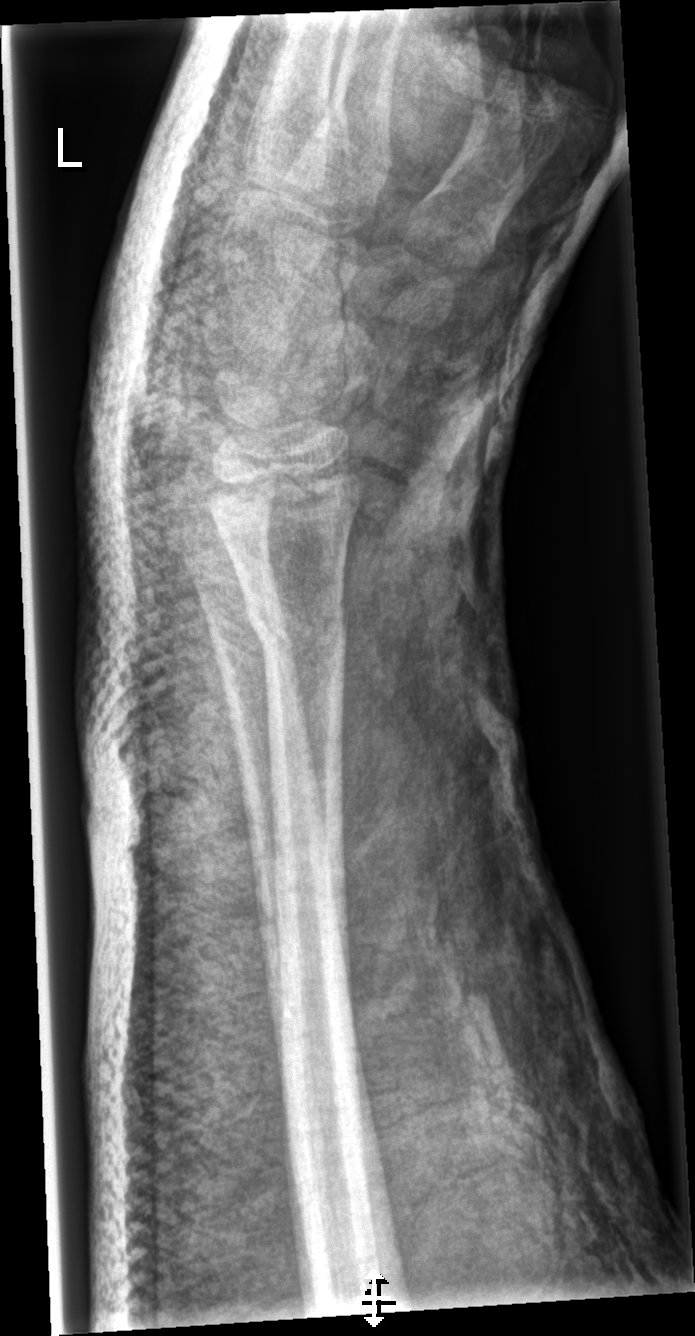 Lat projection · left pediatric wrist radiograph · 11y M · cast in situ.
* Boxes as x1,y1,x2,y2 (top-left / bottom-right, pixel units).
* Fracture classified AO/OTA 23r-M/3.1.
* Fx identified at [243, 595, 351, 668].